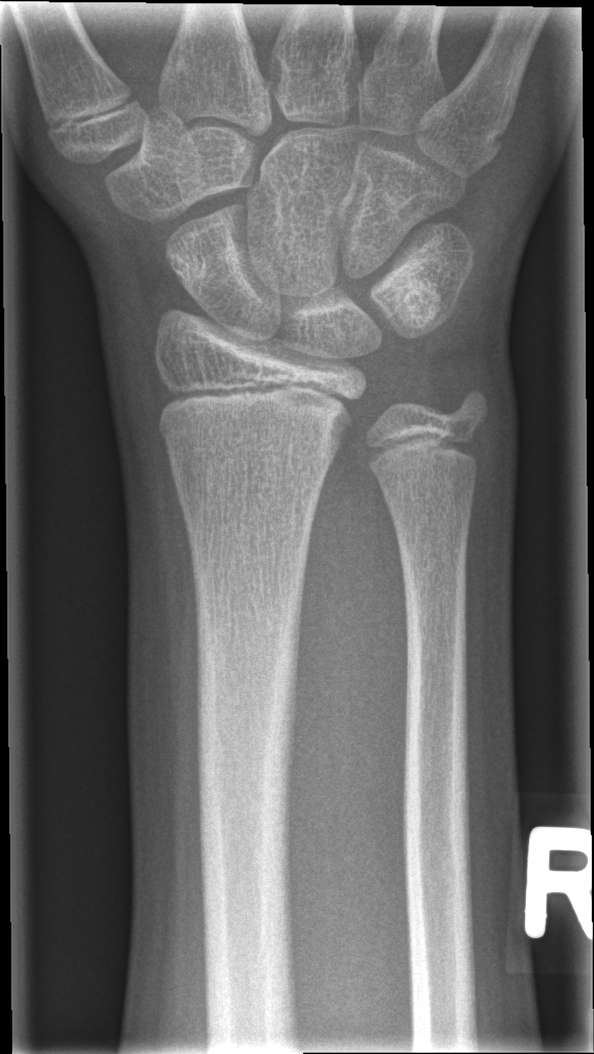 Posteroanterior projection, right pediatric wrist radiograph:
AO code: 23r-M/2.1
fracture: present but not clearly seen in this view